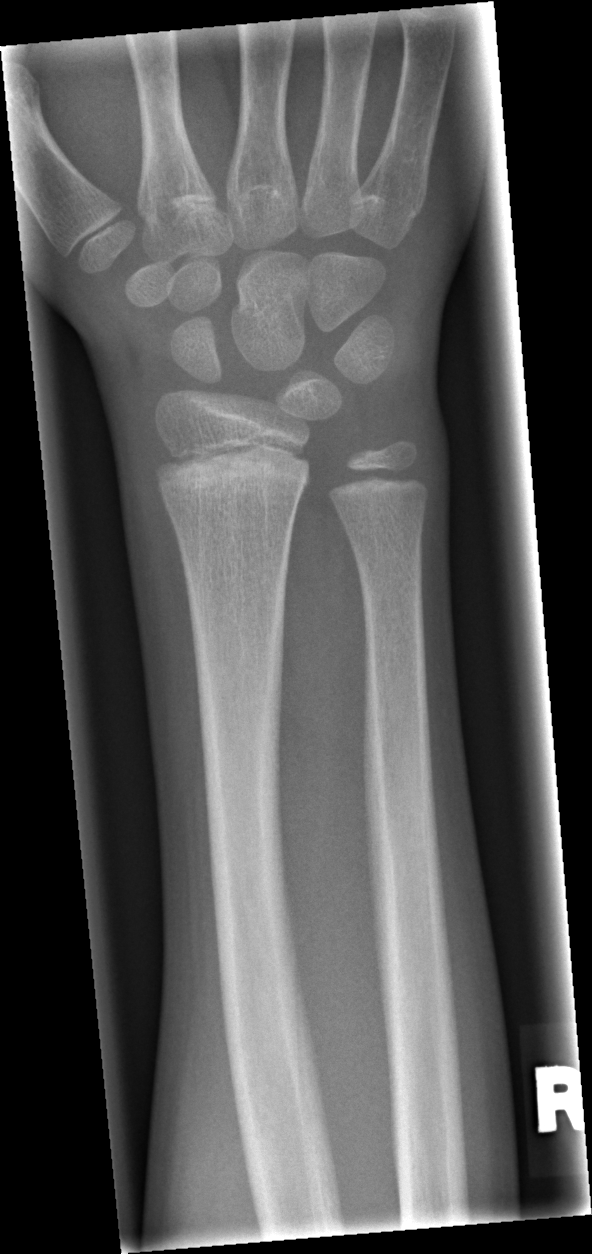

Right plain radiograph of the wrist; posteroanterior view; pediatric patient (boy, age 9.5); equivocal findings:
Q: Fracture present?
A: One bone fracture at 148 435 316 503